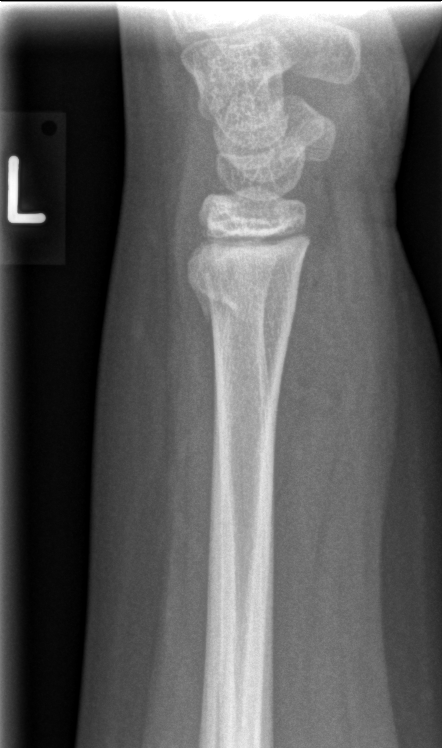 Left pediatric wrist radiograph; lateral view; girl, 7.9 yo; presentation radiograph; acquired on Siemens:
Q: Pronator fat-pad sign?
A: Pronator quadratus fat-pad sign — [270, 211, 364, 619]
Q: Locate any fractures.
A: One Fx at [185, 263, 302, 341]